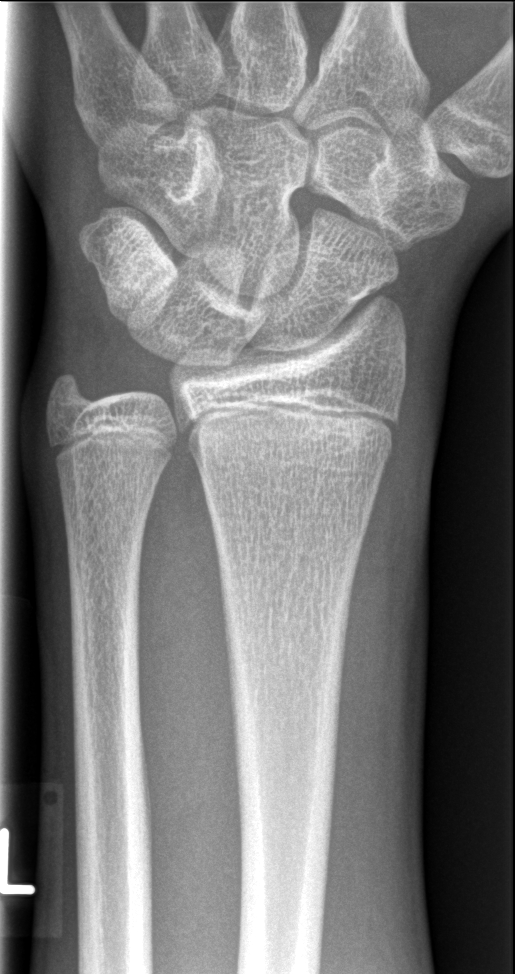 Left wrist XR, AP view, age 16.5 y, male, initial study
Findings: Fracture present but not clearly seen in this view. AO/OTA classification: 23r-M/2.1.